L wrist radiograph | lat view | 13.4-year-old female | imaged through cast | 580x1034 —
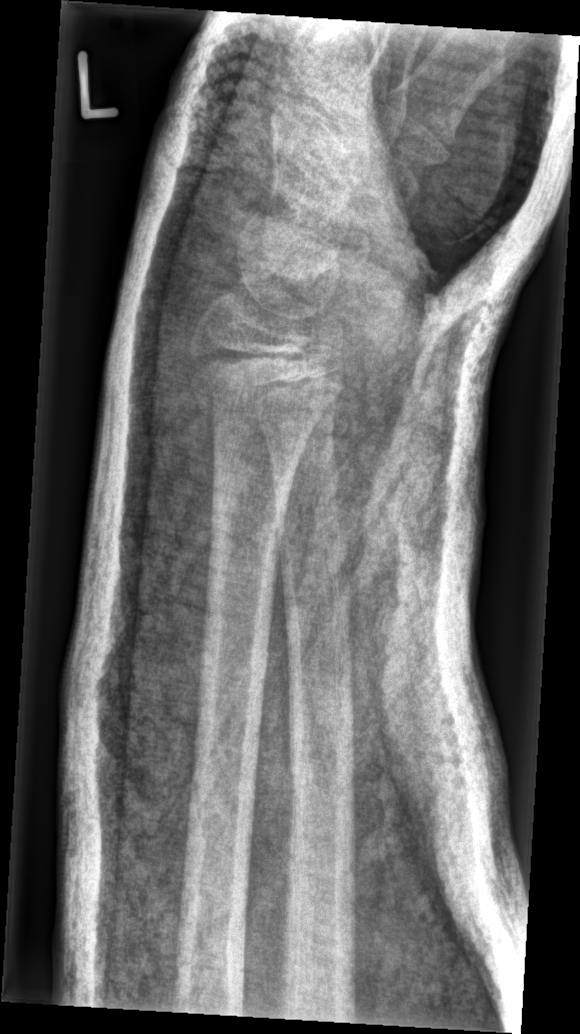
Q: Locate any fractures.
A: Bone fracture identified at [182, 333, 348, 417]